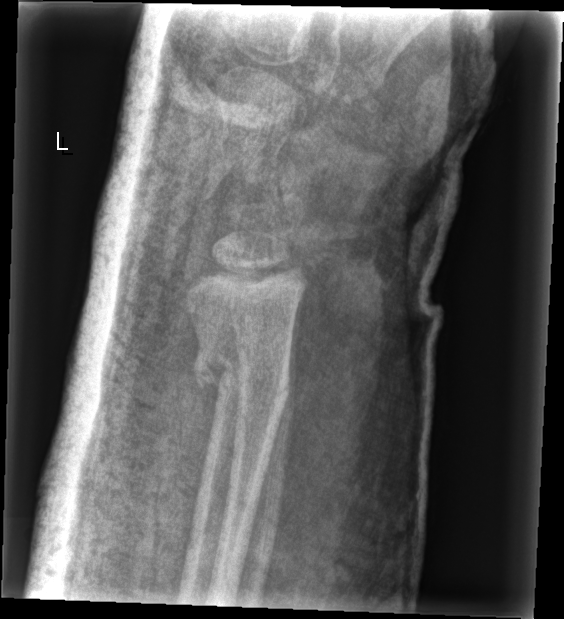

Lat view | L wrist XR | cast present
Bone fracture: 192 338 294 413.
AO/OTA classification: 23r-M/3.1; 23u-M/2.1.